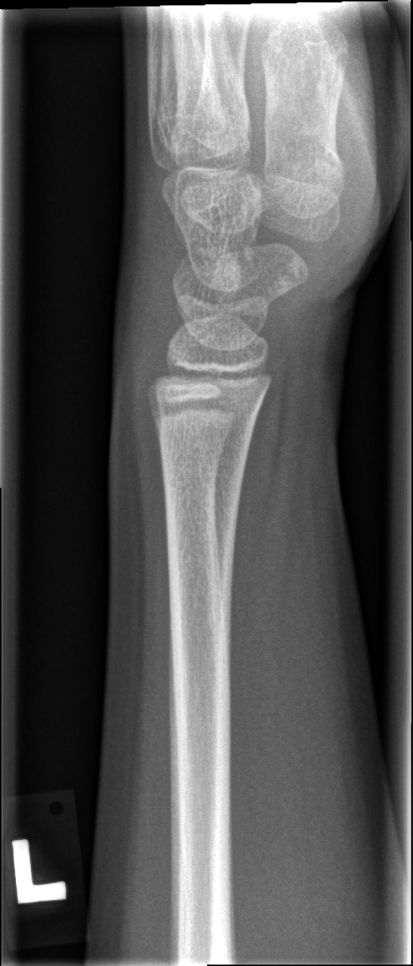

Lt pediatric wrist radiograph, lat, girl, 8.5 yo, initial study, acquired on Siemens, image width 59.5 mm, 413x966
Fx: none.